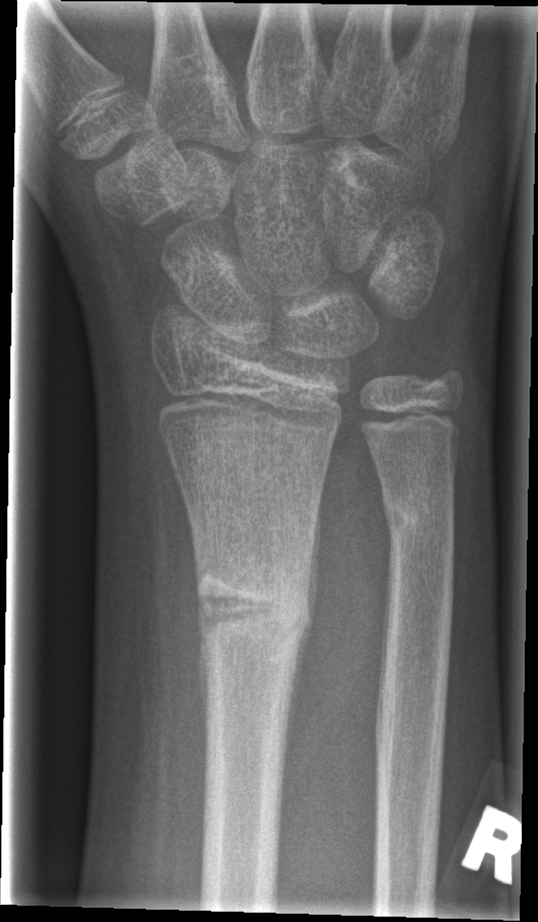

Frontal; right wrist X-ray; 77.5 mm image width.
Two fractures at (left=196, top=570, right=316, bottom=656), (left=378, top=490, right=458, bottom=544). Reduced bone mineral density. AO code 23-M/2.1. Periosteal new bone identified at (left=197, top=635, right=210, bottom=743).